Lt wrist XR | lateral view | 6.4y M | presentation radiograph — 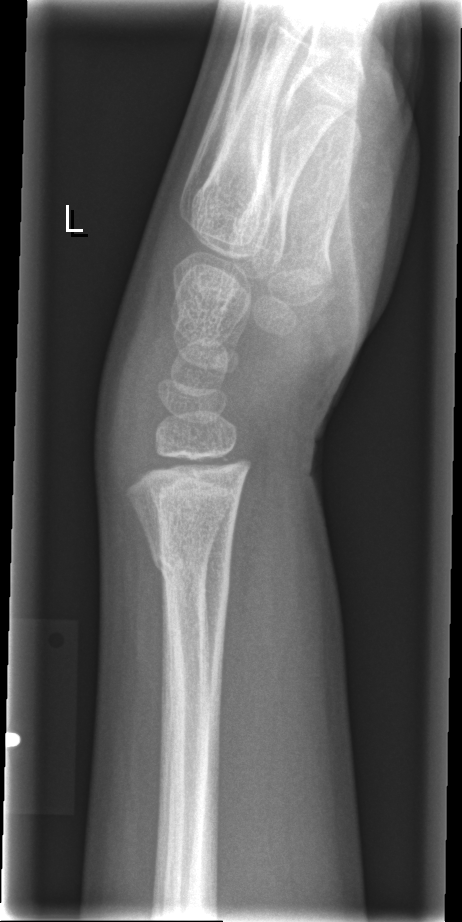

Bounding boxes in image-pixel xyxy. Pronator quadratus fat-pad sign identified at 210,458,293,791. AO/OTA classification: 23r-M/2.1. One Fx at 146,536,235,605.